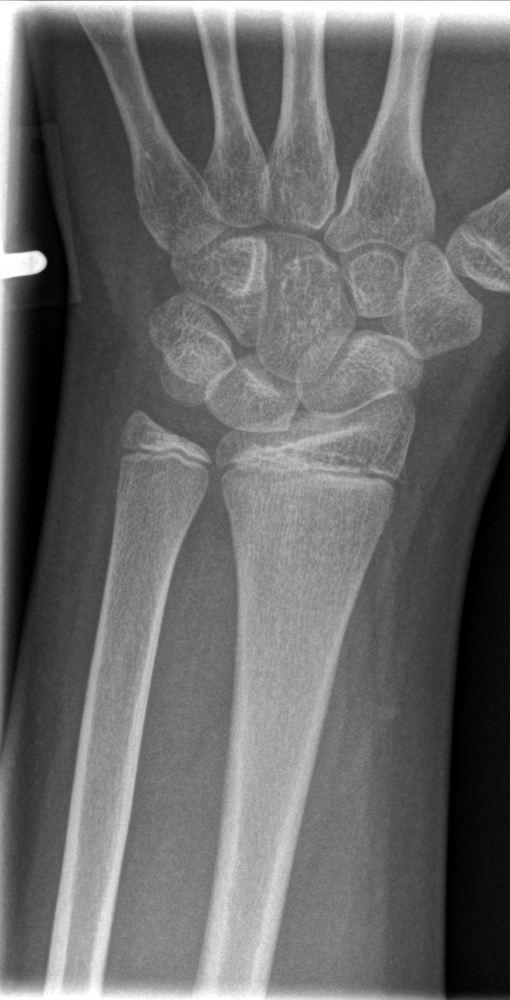
Left wrist plain film; posteroanterior view; age 11.8 y, boy; index exam; Siemens; image 73.4 mm wide:
• Fracture: none labeled.